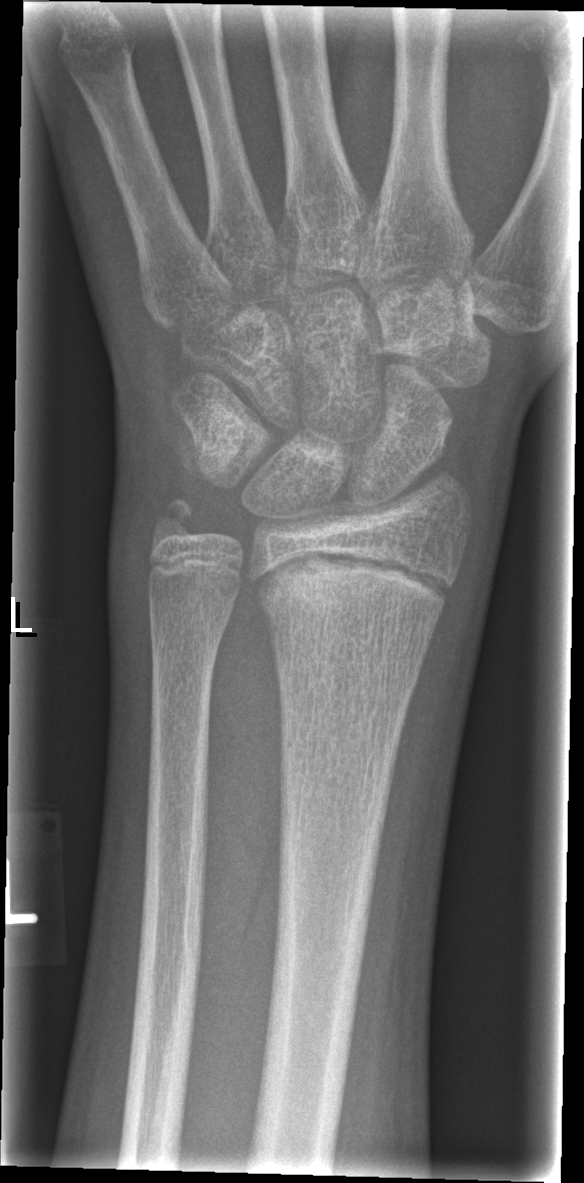 Frontal · left wrist XR · image width 84.1 mm · 584 by 1183 pixels.
  # coordinates are [x1, y1, x2, y2] in image pixels
  osteopenia: present
  fracture: 2 @ 249,538,458,631 | 144,495,207,554